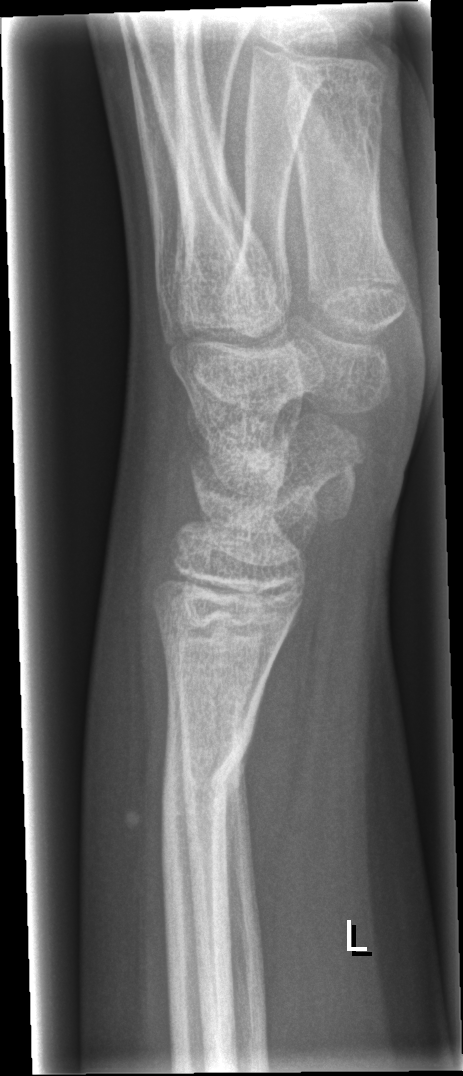

Left wrist plain film | lateral projection:
Fracture = 1 @ [x1=158, y1=721, x2=249, y2=835]
Osteopenia = present